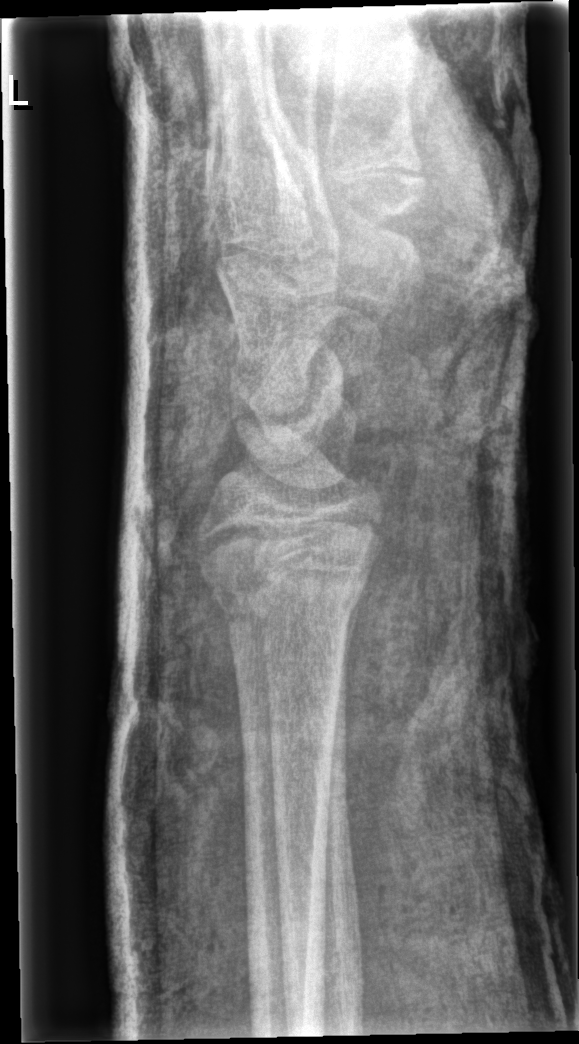
Lateral, left wrist X-ray:
AO/OTA: 23r-M/3.1; 23u-E/7
fracture: 1 @ (205, 557, 369, 634)